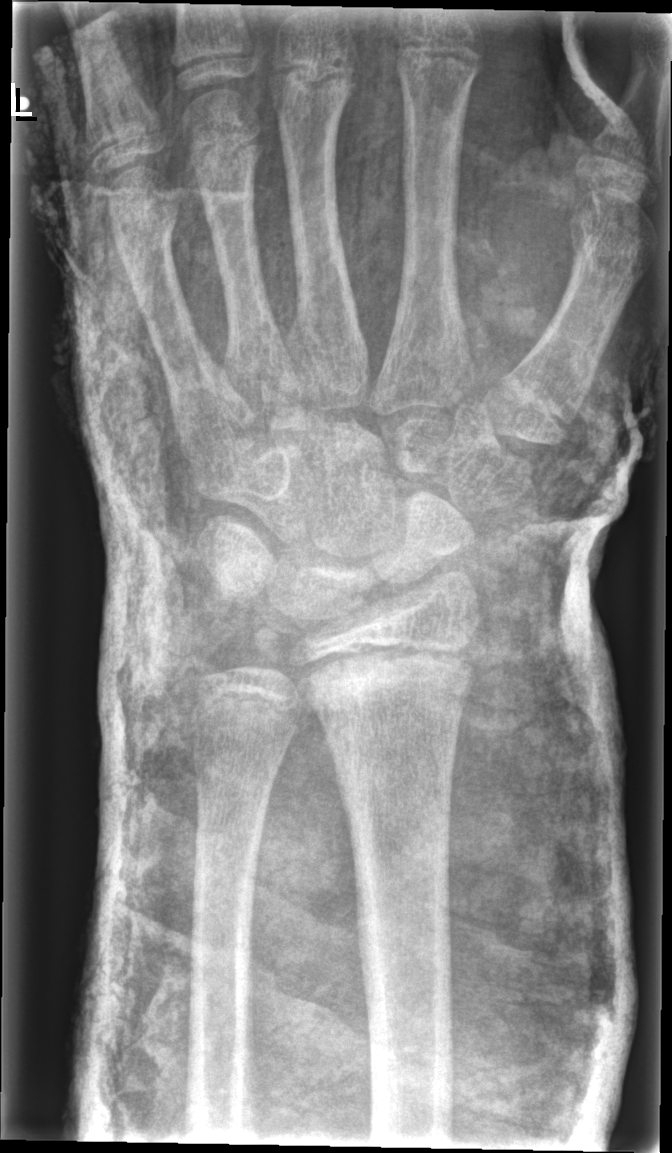

Lt wrist radiograph; AP view; boy, 13.2 yo; cast present
One Fx at [x1=294, y1=638, x2=476, y2=718].